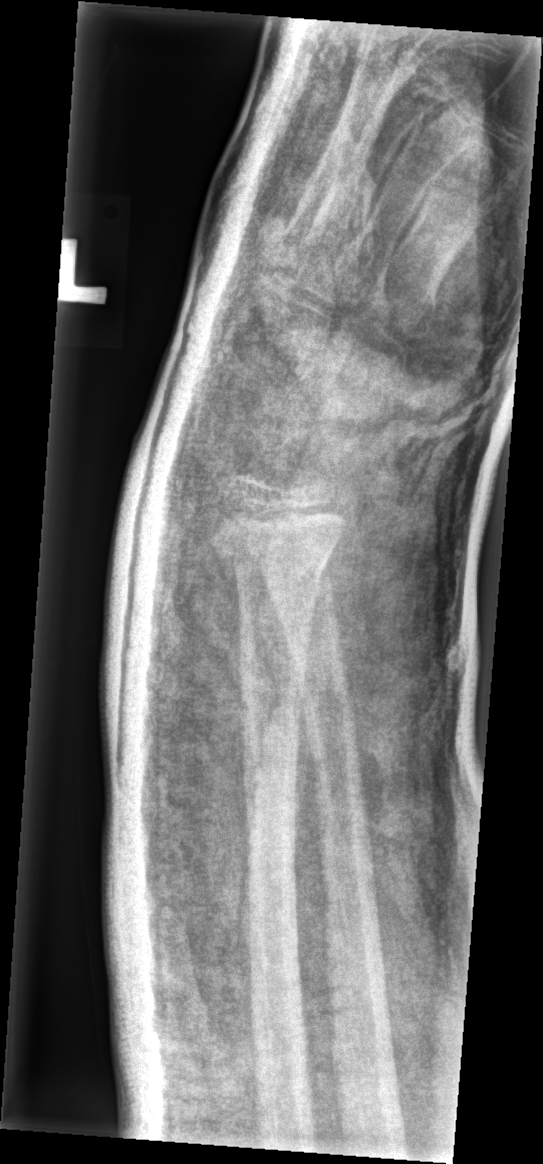 L wrist X-ray, lat projection, age 8.4 y, female, follow-up, cast present.
bone fracture = [208, 534, 332, 599]